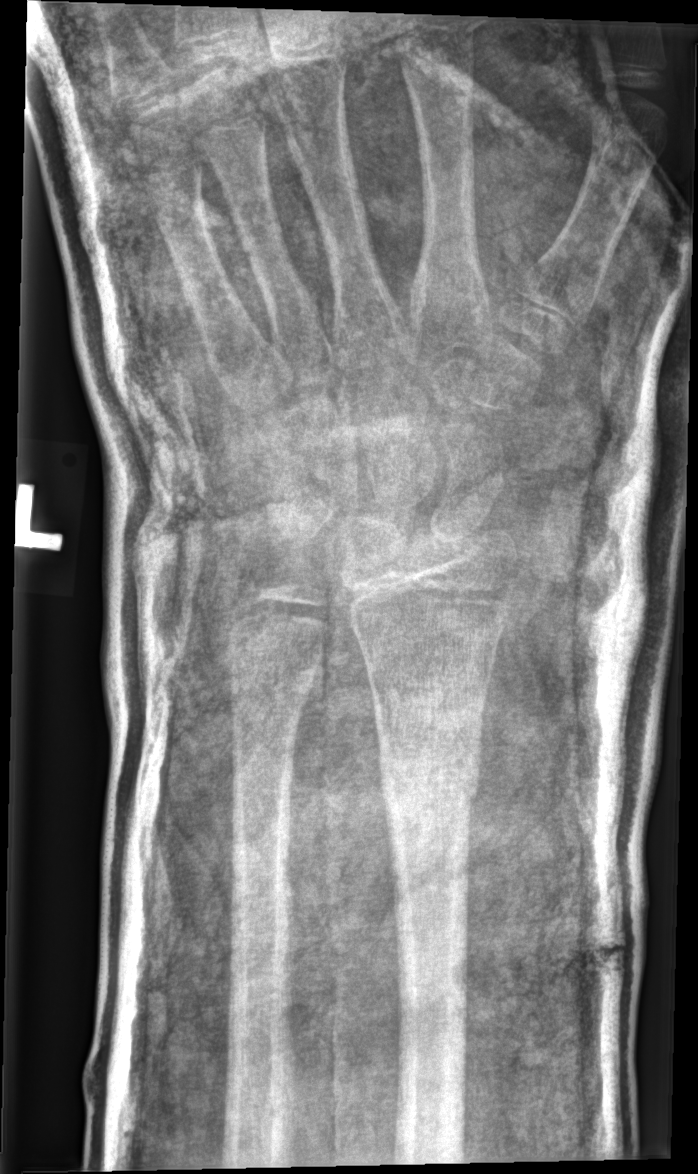 Lt wrist XR; frontal view; age 10.8 y, male; cast in situ:
FINDINGS: Fracture classified AO/OTA 23-M/3.1. Bone fracture: (left=373, top=746, right=486, bottom=846).